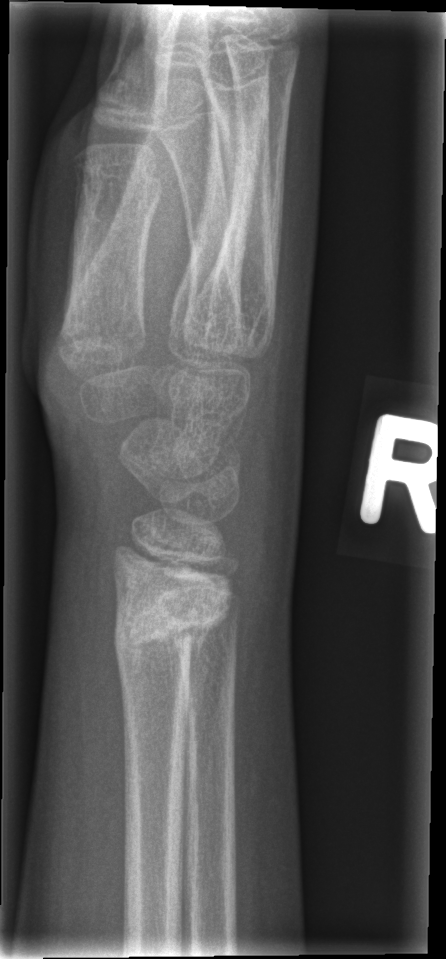

Lat; Rt wrist X-ray; girl, 8.7 yo
Coordinates are [x1, y1, x2, y2] in image pixels. Fracture — bbox(111, 560, 240, 676). AO code 23r-M/3.1; 23u-E/7.